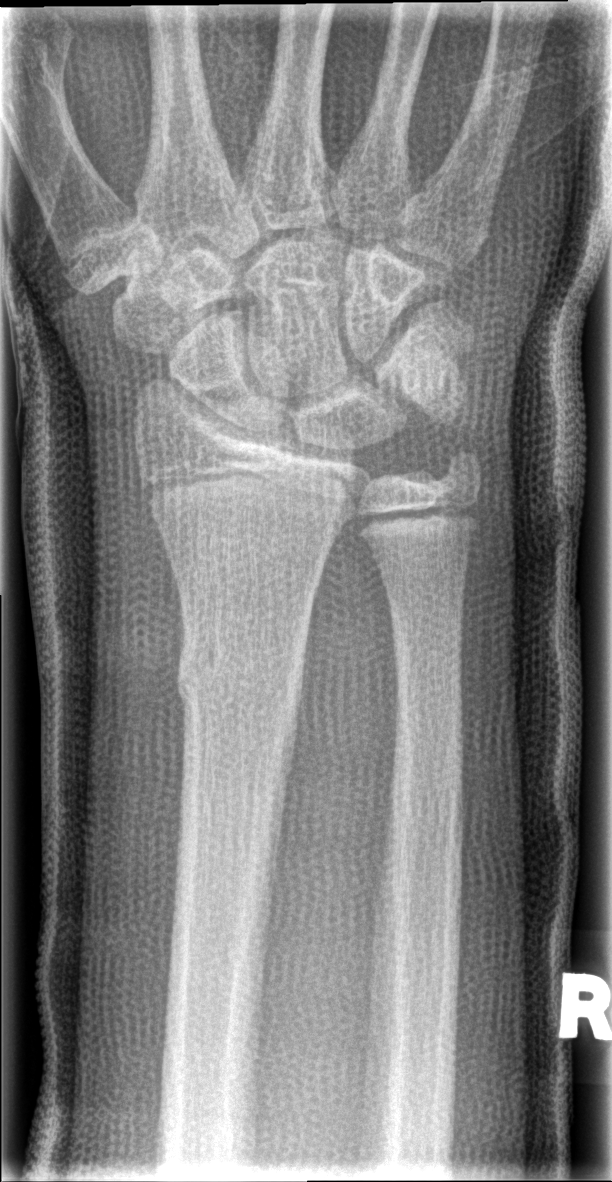

Frontal, Rt plain radiograph of the wrist, cast in situ —
Findings: Fx identified at [x1=175, y1=623, x2=309, y2=730].